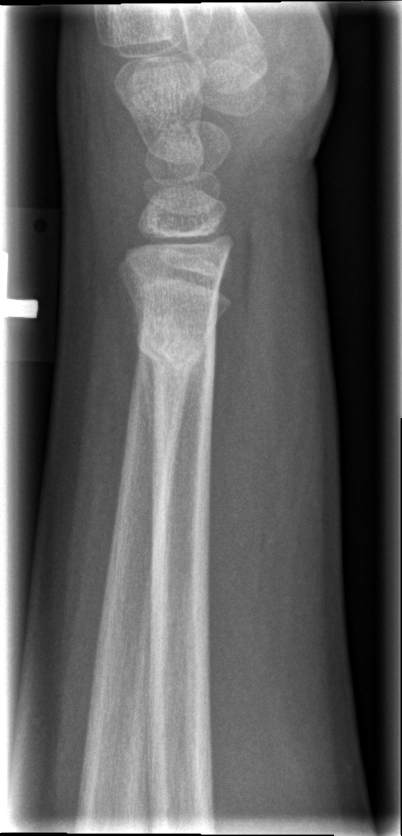 Lat projection; L wrist plain film; 6.8-year-old female; Siemens —
AO classification = 23-M/2.1
Fx = 1 @ 131 311 221 390
Periosteal new bone = 1 @ 139 344 154 461